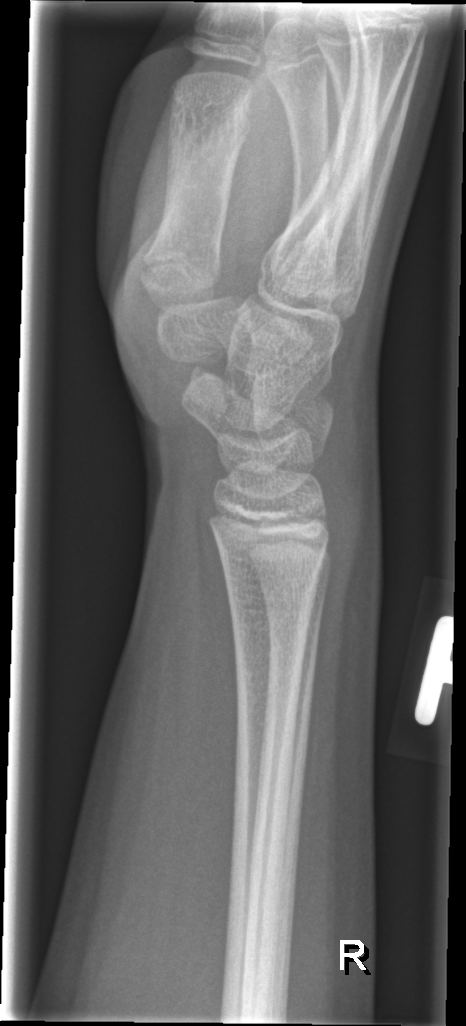
R pediatric wrist radiograph | lateral projection | image width 67.1 mm | image size 466x1026
Fracture: none labeled.